PA projection | left wrist pediatric wrist radiograph | cast present.

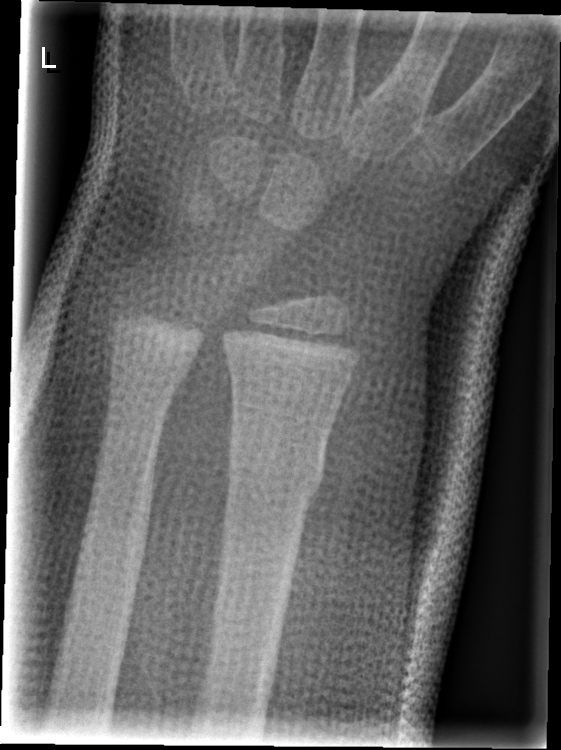

Findings: (pixel coordinates, top-left origin, xyxy) Fracture — 225,435,328,508.